AP view | left wrist XR | age 15.4 y, male | 564 by 1074 pixels —

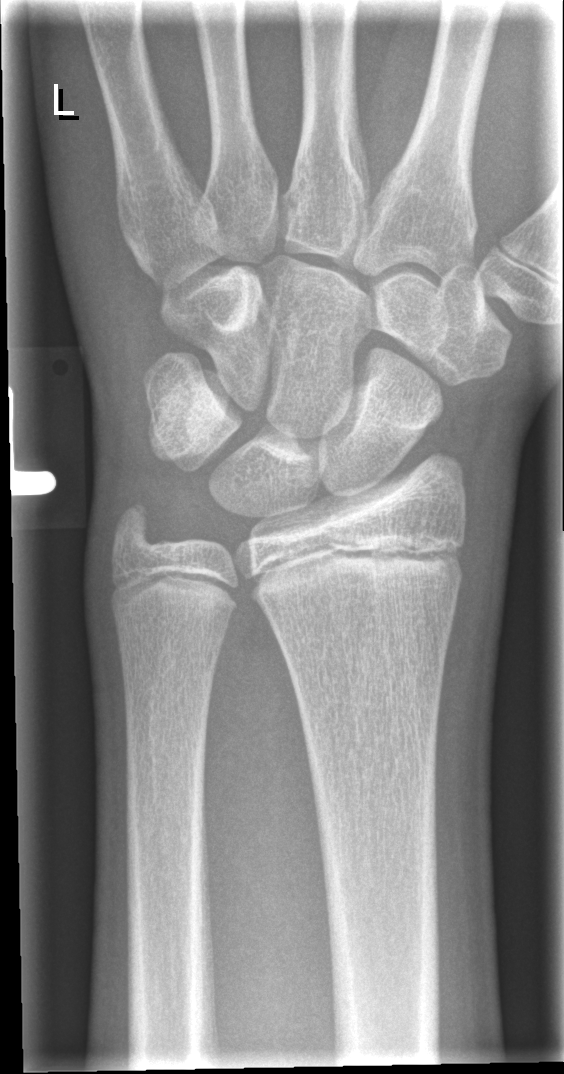 Fracture: none labeled.